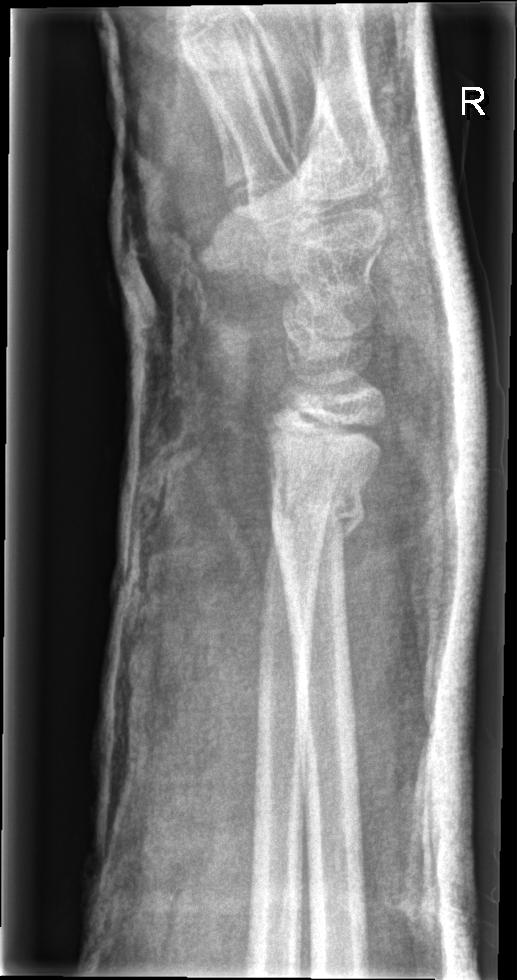
Lateral projection, right wrist XR.
(pixel coordinates, top-left origin, xyxy)
fracture: 1 @ [266, 461, 368, 551]
AO code: 23r-M/3.1